PA | left wrist plain film | follow-up | cast in situ —
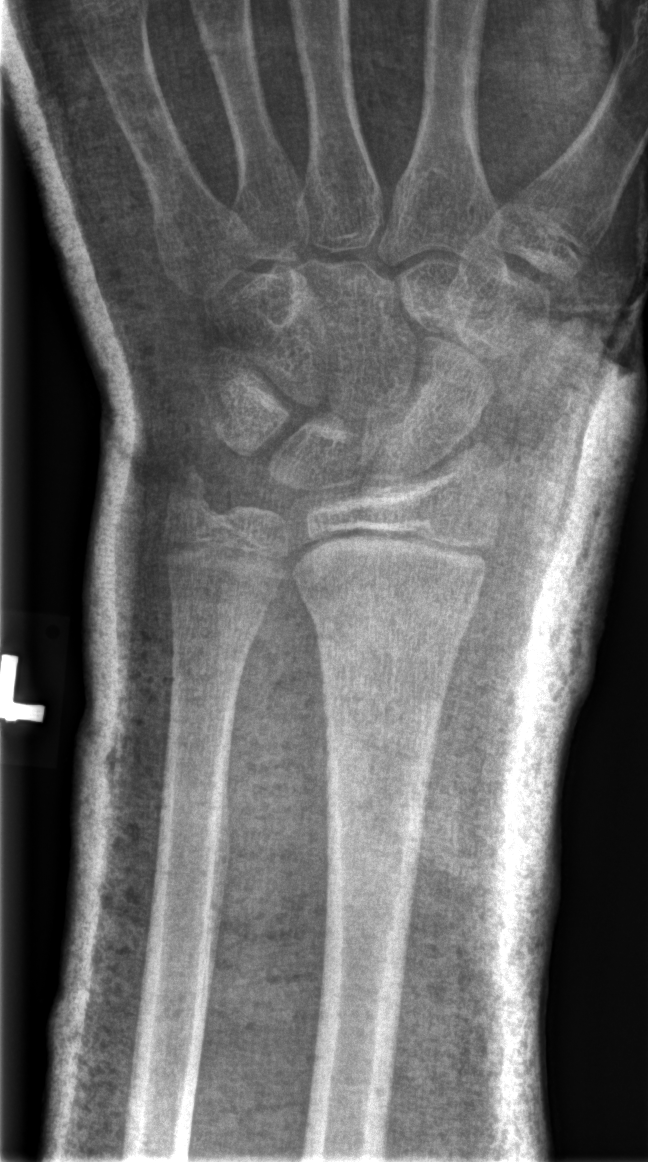

Fx: <163,464>-<224,532>.
Fracture classified AO/OTA 23r-M/2.1; 23u-E/7.